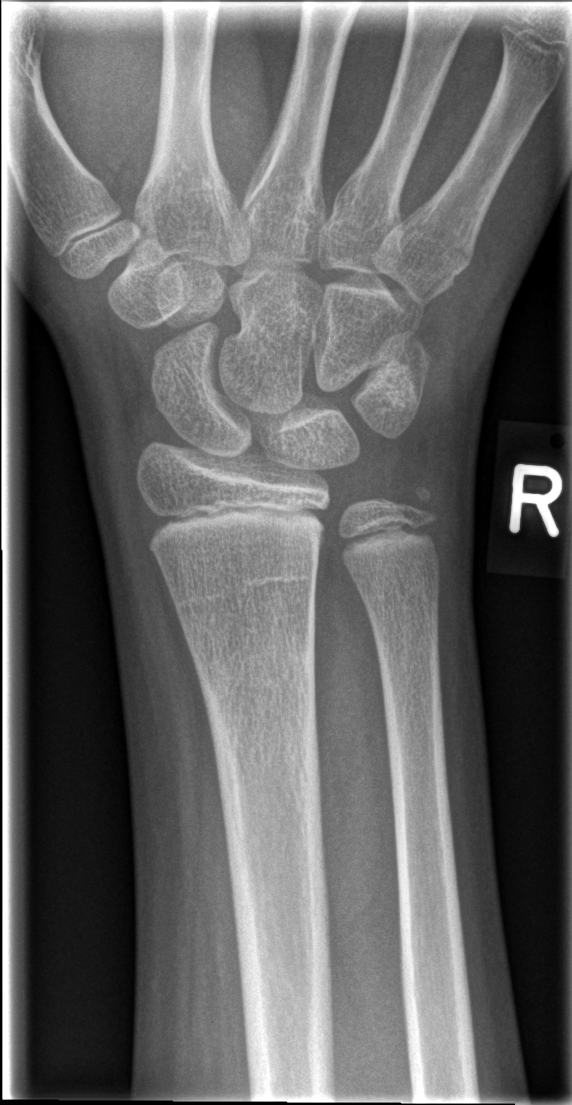
Frontal view; right wrist plain film; 12.9-year-old male; 82.4 mm image width
(coordinates are [x1, y1, x2, y2] in image pixels)
Bone fracture: [x1=191, y1=631, x2=324, y2=751]; [x1=381, y1=472, x2=442, y2=532]